R wrist plain film | frontal projection | imaged through cast.
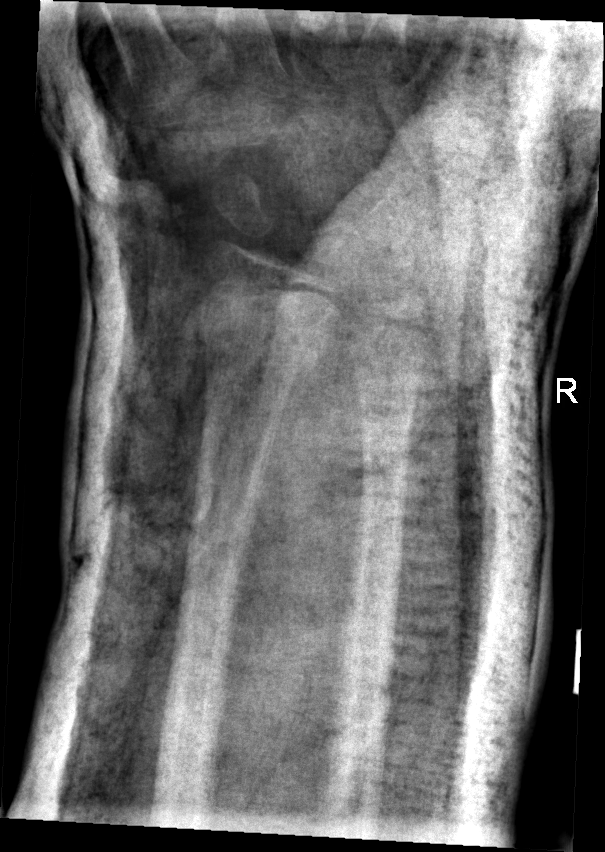 AO classification = 23r-E/2.1
Fracture = (197, 273, 343, 376)